R wrist radiograph; frontal; subsequent exam; 739 by 822 pixels —
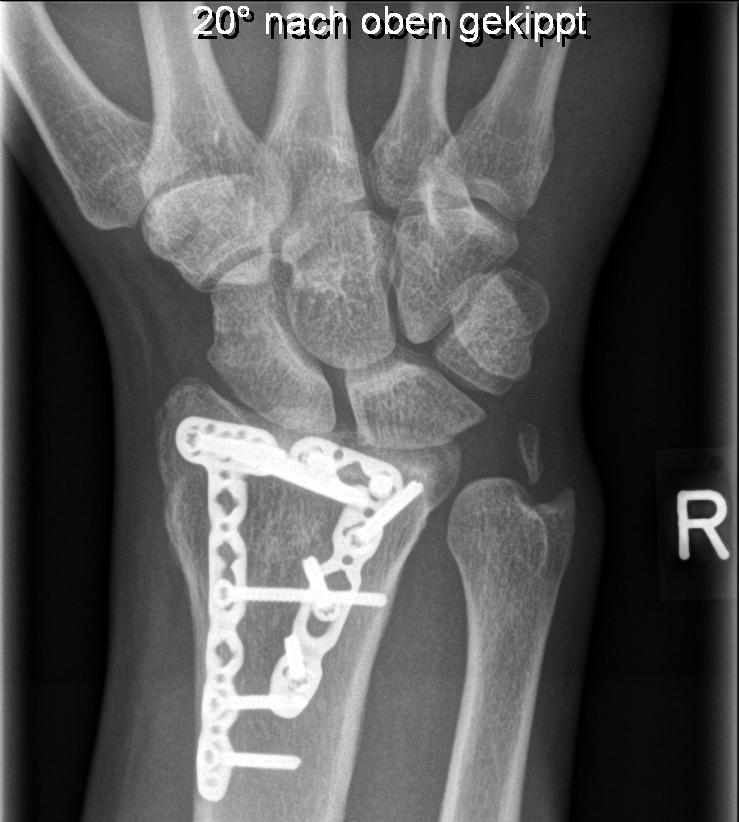

- AO/OTA classification: 23r-M/3.1; 23u-E/7.
- Metallic implant — 173,416,424,802.
- Bone fracture identified at 157,460,358,597
  502,415,582,534.